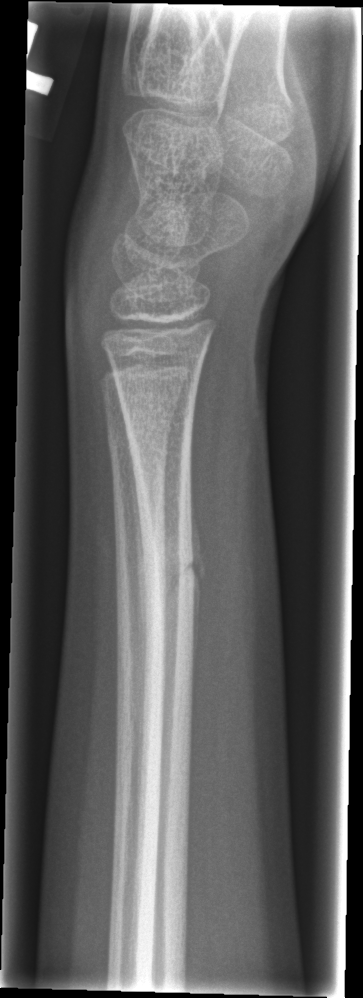

Lateral projection · left wrist plain film · age 9.5 y, boy · 363 x 998 px.
(bounding boxes in image-pixel xyxy)
bone fracture = 2 @ [139, 530, 198, 615] [104, 421, 171, 465]
AO code = 22r-D/2.1; 23u-M/2.1